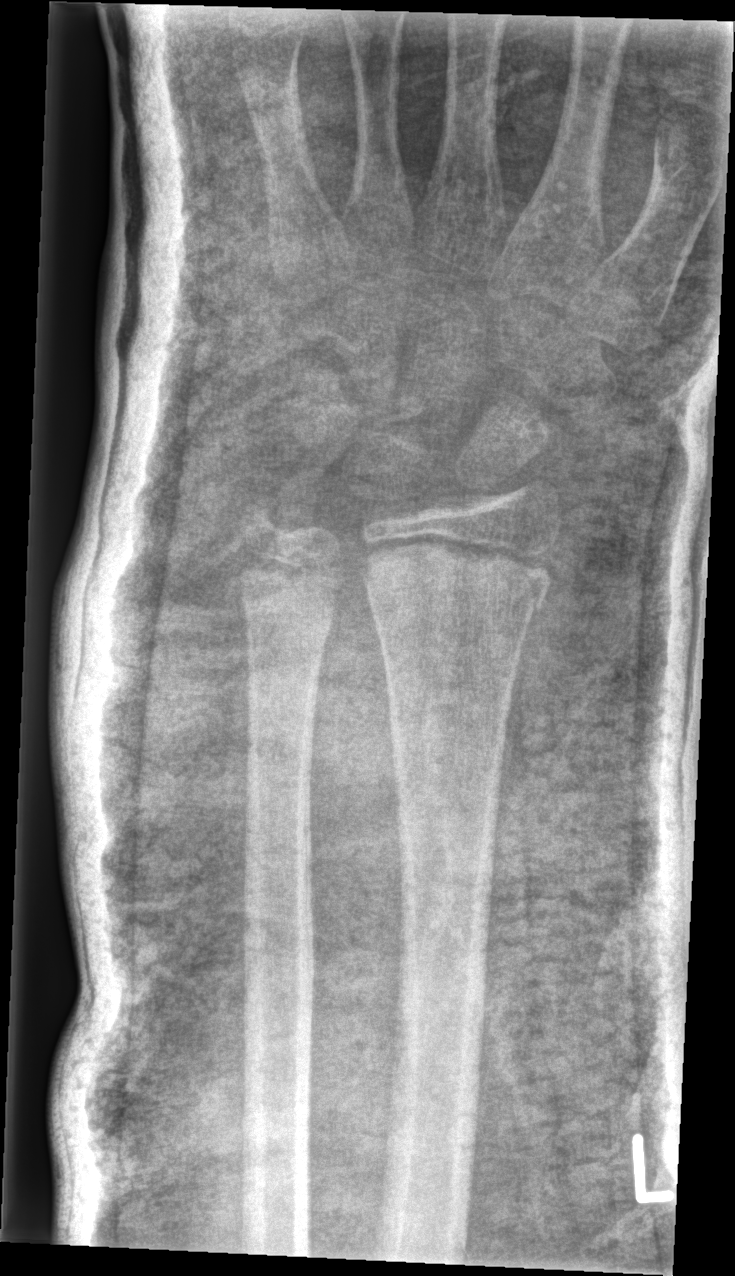 PA projection, Lt wrist X-ray, pediatric patient (male, age 10.2), 105.8 mm image width:
AO code 23r-E/2.1; 23u-M/2.1; 23u-E/7. One bone fracture at [353, 531, 555, 613].